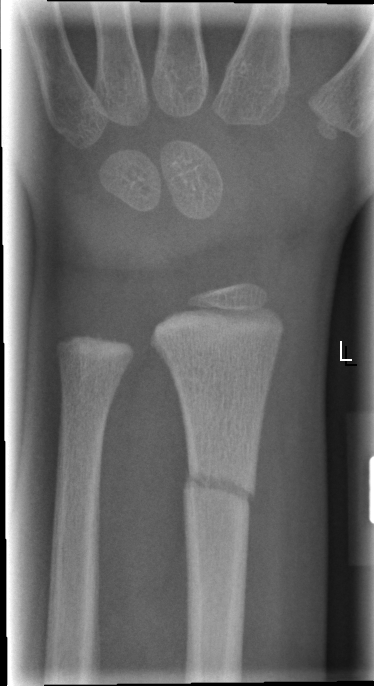
Left wrist XR, AP view, boy, 5.6 yo, presentation radiograph:
FINDINGS: Fx — 182 458 260 517. AO code 23r-M/3.1.